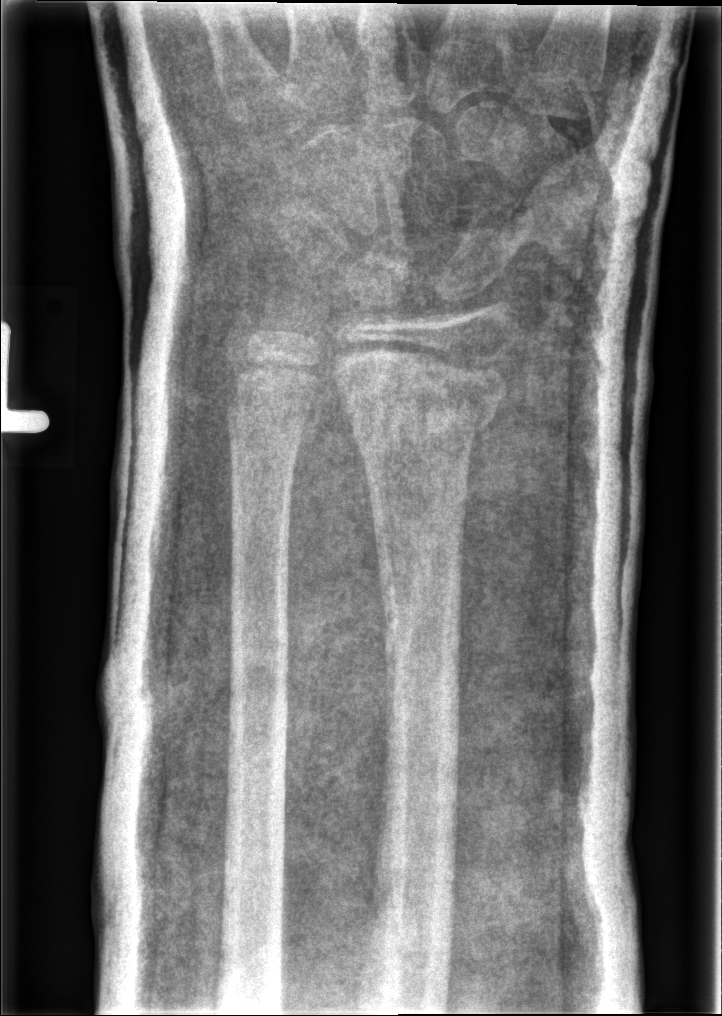
Posteroanterior; L wrist X-ray; 11y F; cast present; 722 x 1016 px —
Findings: One Fx at [331, 346, 510, 450]. Fracture classified AO/OTA 23r-E/2.1.